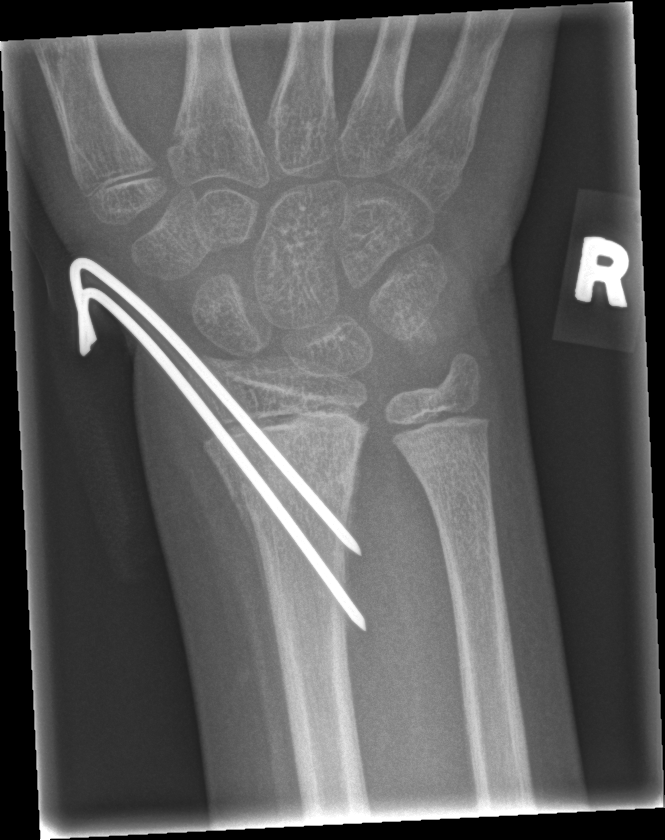
Rt wrist X-ray, AP view, 10.3-year-old boy.
fracture: 222 449 366 521
hardware: 1 @ 66 254 369 634